PA projection, right wrist XR, image width 88.3 mm. 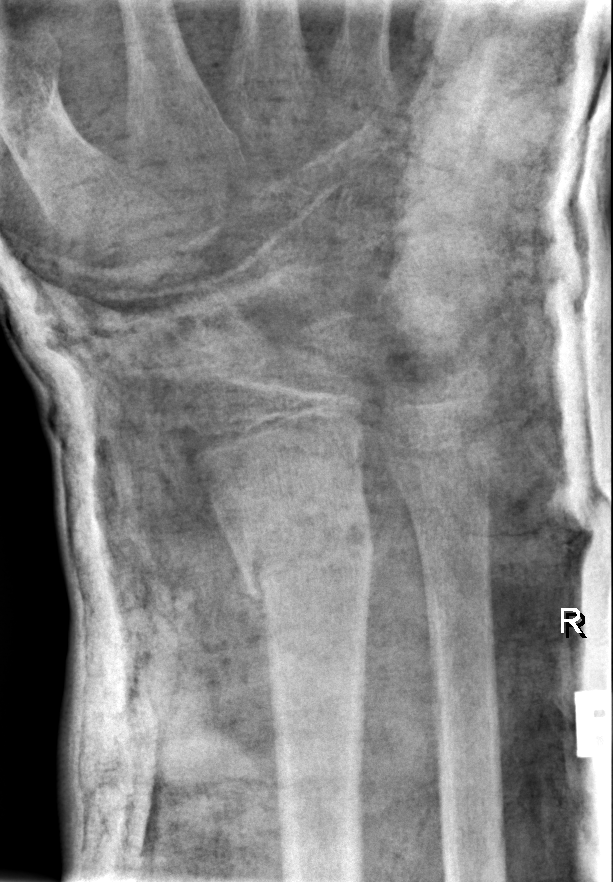
- Fx — [x1=231, y1=497, x2=380, y2=601], [x1=434, y1=361, x2=501, y2=420].
- AO code 23r-M/3.1; 23u-E/7.